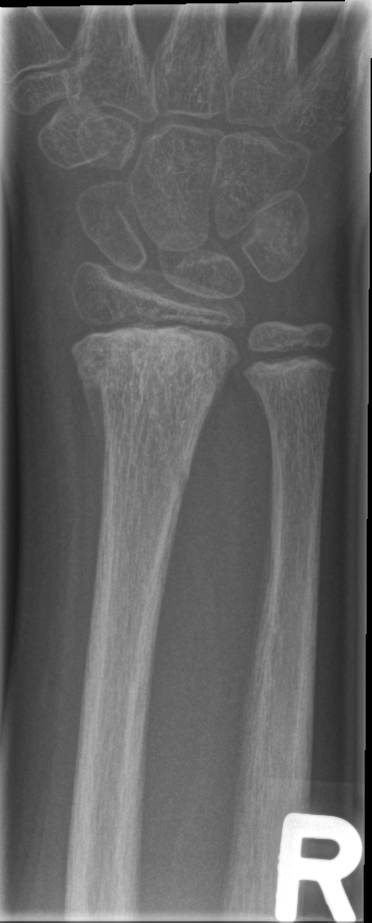
Right wrist XR · PA · follow-up study · image size 372x923
FINDINGS — (bounding boxes in image-pixel xyxy) AO code 23-E/2.1. Periosteal thickening: bbox(188, 363, 235, 468) bbox(82, 380, 106, 519) bbox(251, 385, 271, 435). One fracture at bbox(69, 319, 242, 437).